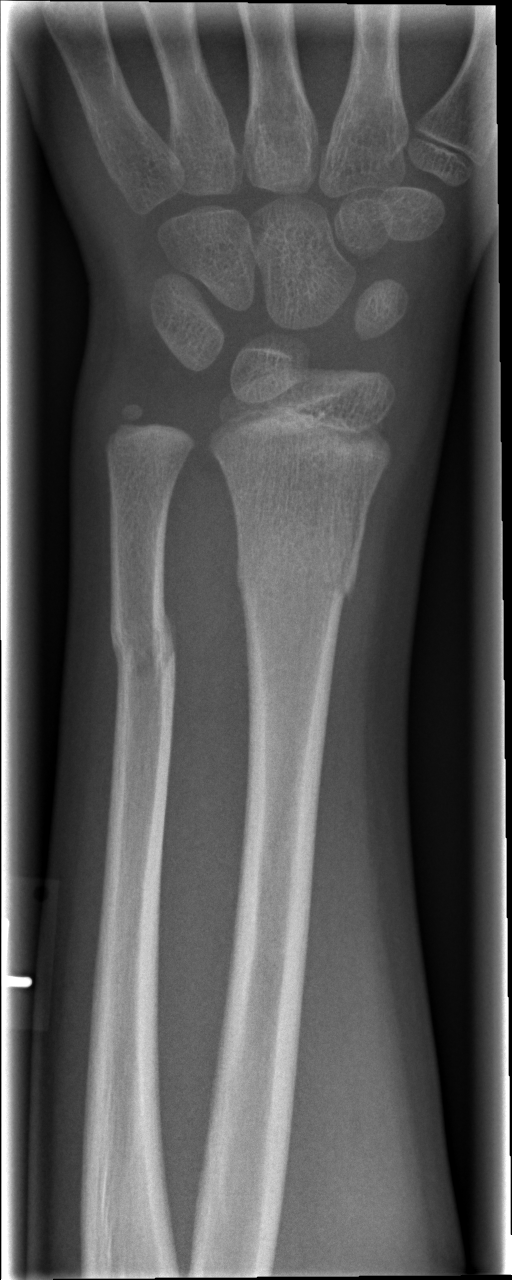

PA/AP, left wrist pediatric wrist radiograph —
Q: Any fracture seen?
A: Fractures — (left=232, top=540, right=361, bottom=630), (left=104, top=595, right=185, bottom=695)